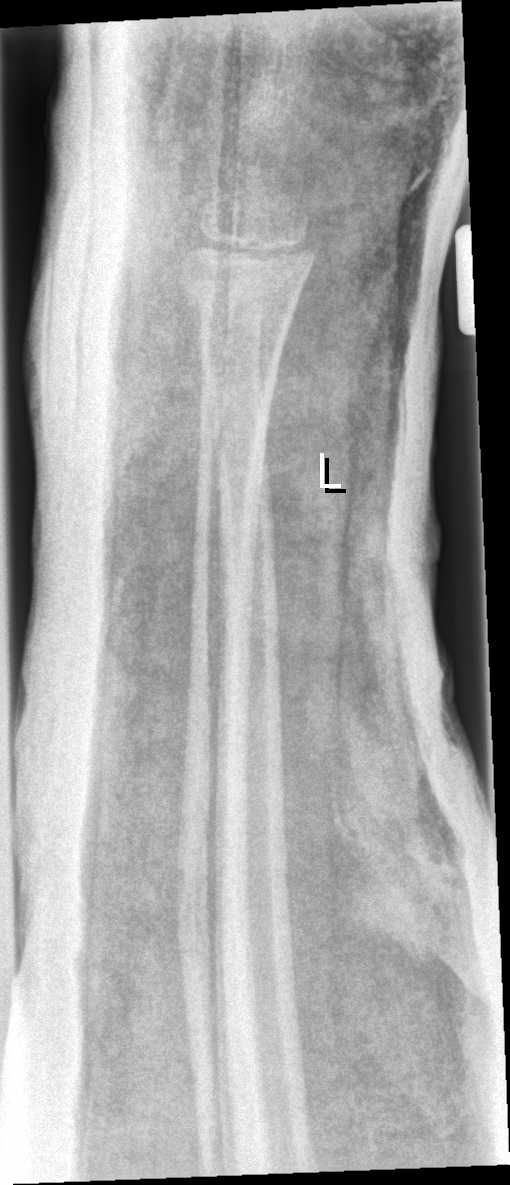

Lat view; left wrist pediatric wrist radiograph; 10.6-year-old boy; cast in situ; image 73.4 mm wide.
{"_coords": "pixel coordinates, top-left origin, xyxy", "fracture": "(170, 242, 312, 337)"}